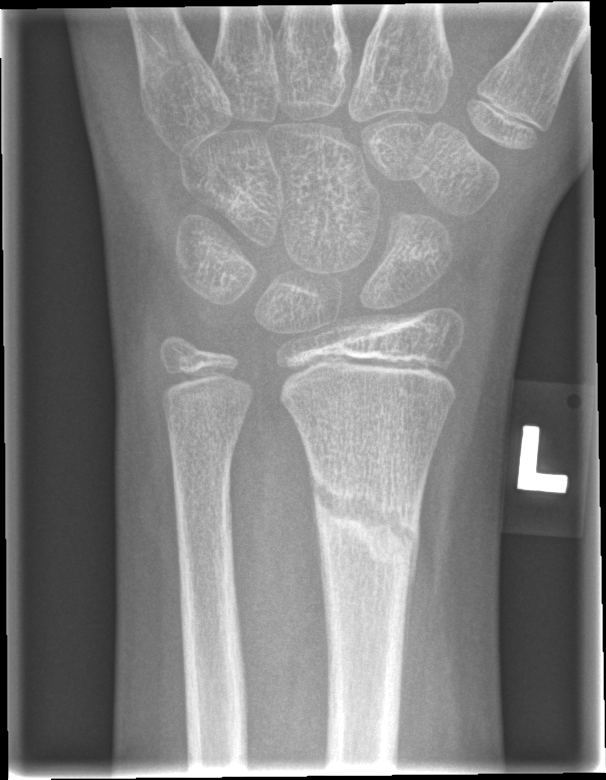
Left wrist radiograph | frontal projection | 10.6y M | subsequent exam:
Pixel coordinates, top-left origin, xyxy.
Fracture: [x1=308, y1=467, x2=422, y2=580].
Periosteal thickening: [x1=303, y1=442, x2=333, y2=691], [x1=398, y1=498, x2=423, y2=733].